Posteroanterior view, left wrist X-ray, girl, 8.1 yo, imaged through cast, 97.3 mm image width.

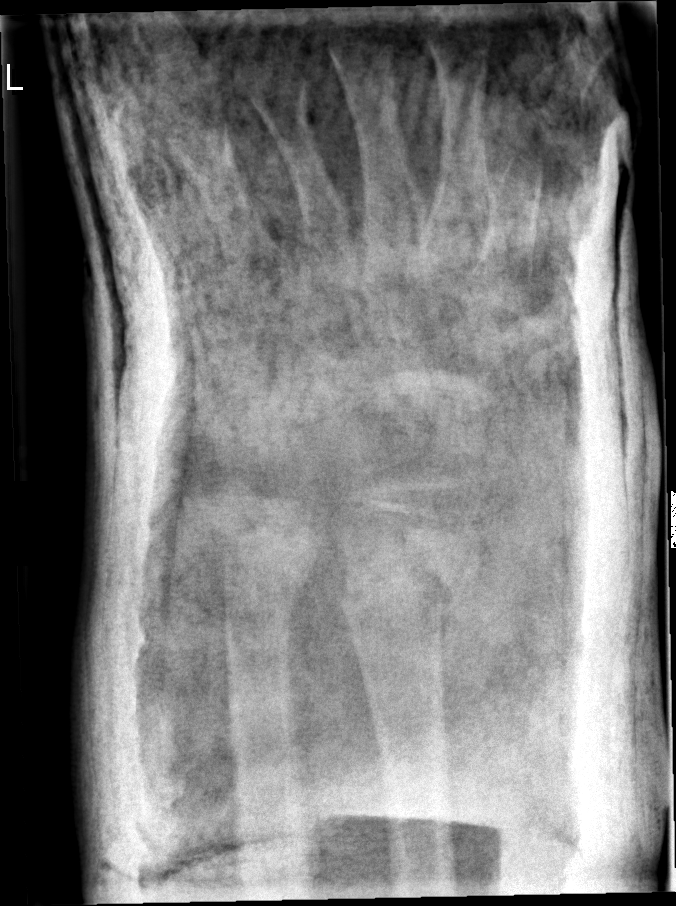 (pixel coordinates, top-left origin, xyxy)
Q: Any fracture seen?
A: Fx — 334,567,469,623 | 216,559,309,627
Q: AO code?
A: AO/OTA classification: 23r-M/3.1; 23u-M/2.1